L wrist radiograph · PA/AP projection
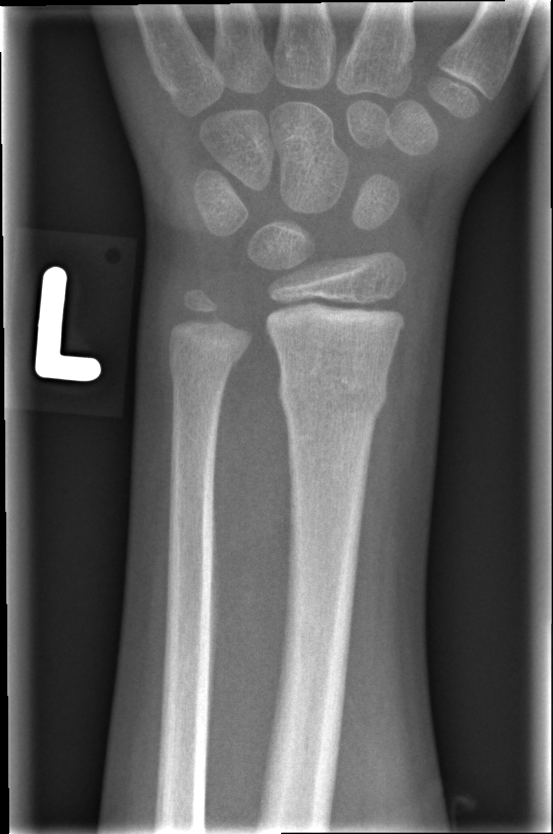 FINDINGS — (bounding boxes in image-pixel xyxy) Bone fracture: 272,344,392,429
  163,335,248,391. Fracture classified AO/OTA 23-M/2.1.